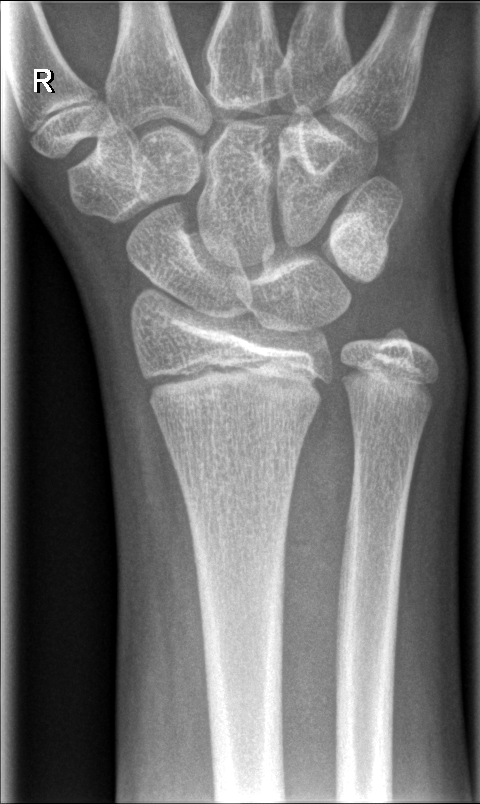 Right wrist X-ray, PA view, initial study, image 69.1 mm wide
Q: Fracture present?
A: No fracture labeled